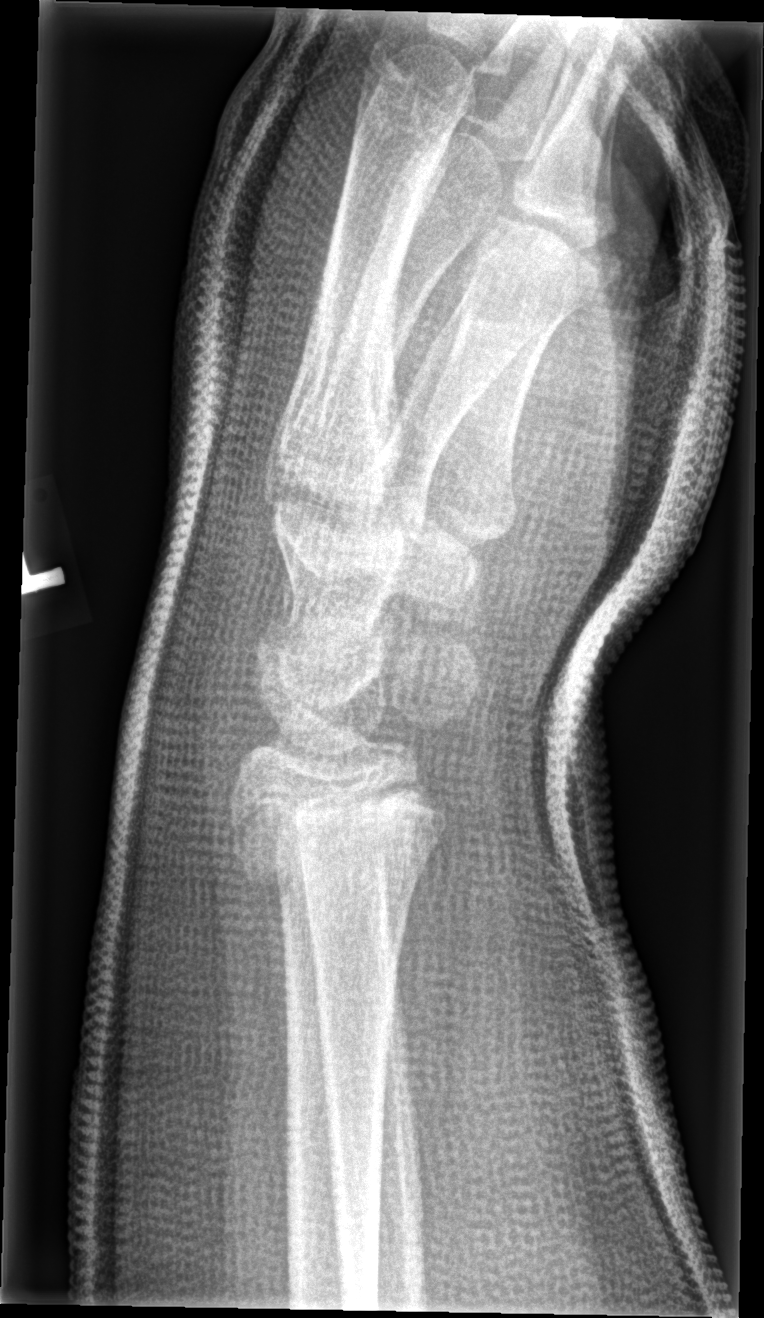
Left pediatric wrist radiograph · lateral view · cast in situ · 764 by 1318 pixels.
Boxes as x1,y1,x2,y2 (top-left / bottom-right, pixel units).
Fracture — (left=234, top=775, right=448, bottom=899).